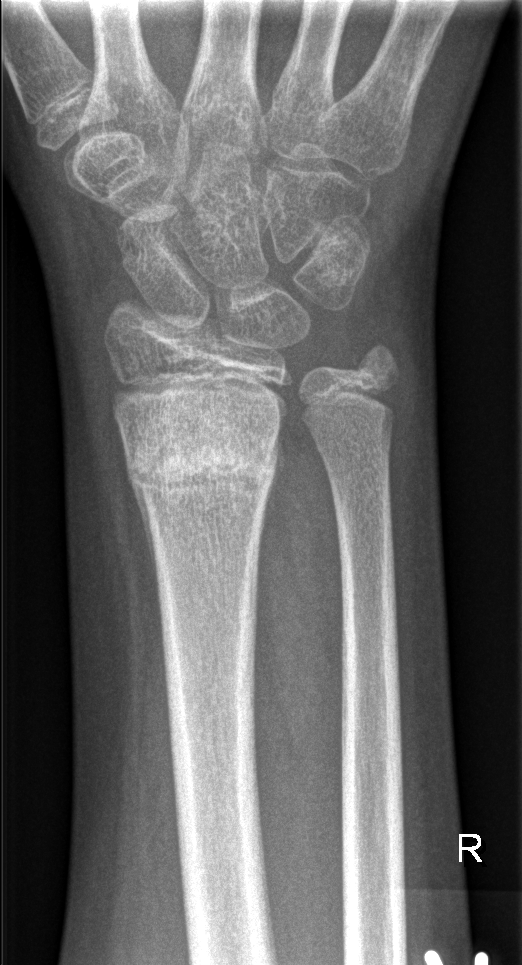

AP projection, R wrist radiograph, 13.3y M:
FINDINGS — Reduced bone mineral density. Periosteal new bone: <125,442>-<162,610>. Two bone fractures at <124,436>-<284,509>, <348,338>-<404,391>.